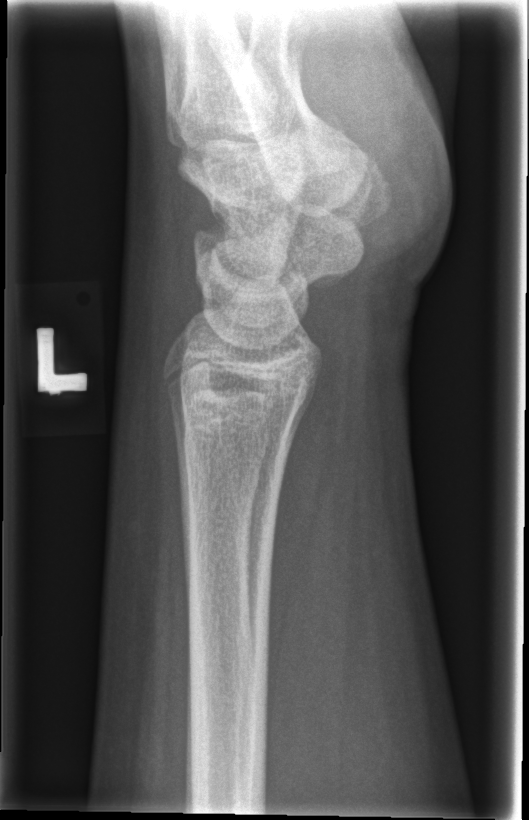 Lateral projection · left wrist pediatric wrist radiograph · age 13 y, girl · initial study · detector: Siemens:
Q: Is there a fracture?
A: Fracture: none labeled